PA/AP view; right plain radiograph of the wrist; pediatric patient (female, age 14); initial study —

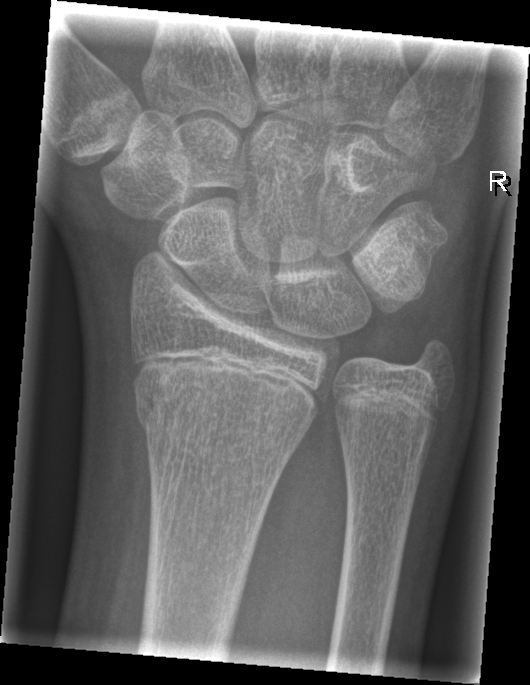 Fracture = 1 @ 131 375 323 453